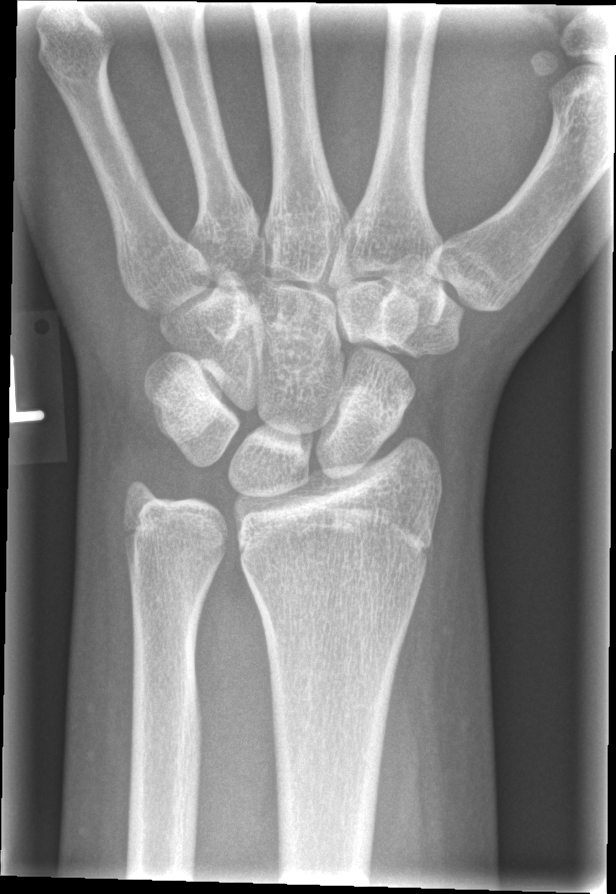
L pediatric wrist radiograph · AP · presentation radiograph —
• No fracture labeled.